PA/AP · right wrist XR · 17-year-old male · initial study · image 106.7 mm wide.

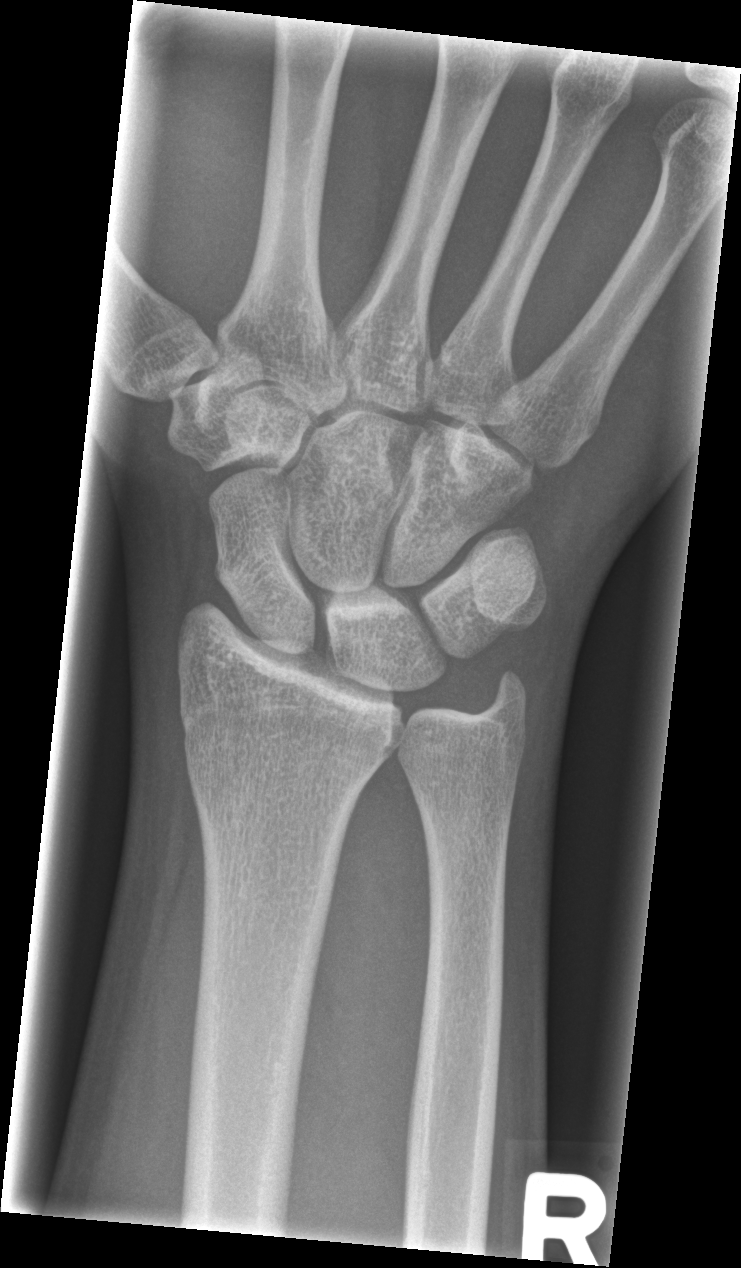

Bone fracture: none labeled